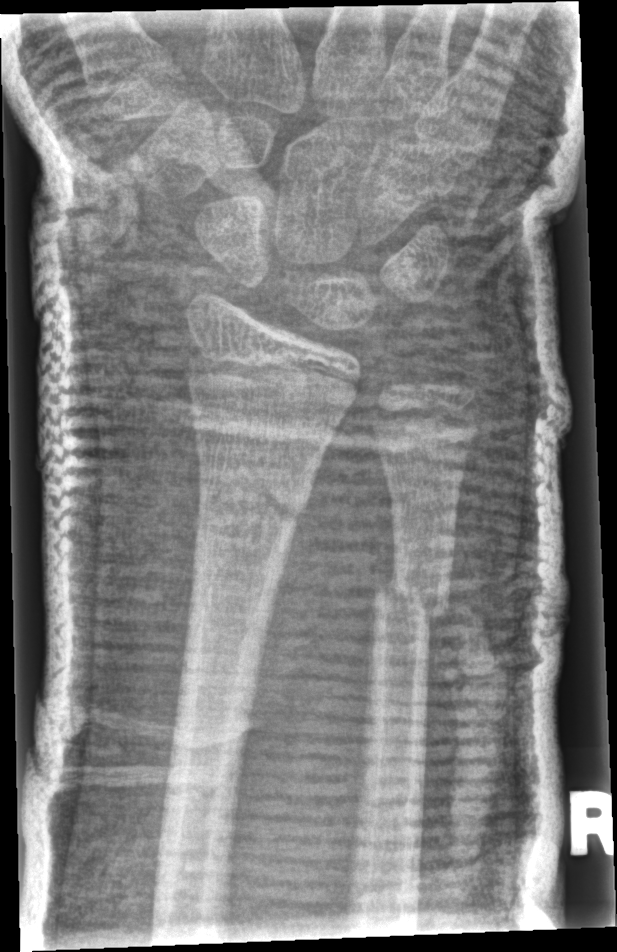 PA/AP · Rt wrist XR · boy, 11.8 yo · detector: Siemens.
  # boxes as x1,y1,x2,y2 (top-left / bottom-right, pixel units)
  fracture: bbox(189, 465, 314, 535), bbox(368, 570, 454, 634)
  ao: 23-M/3.1